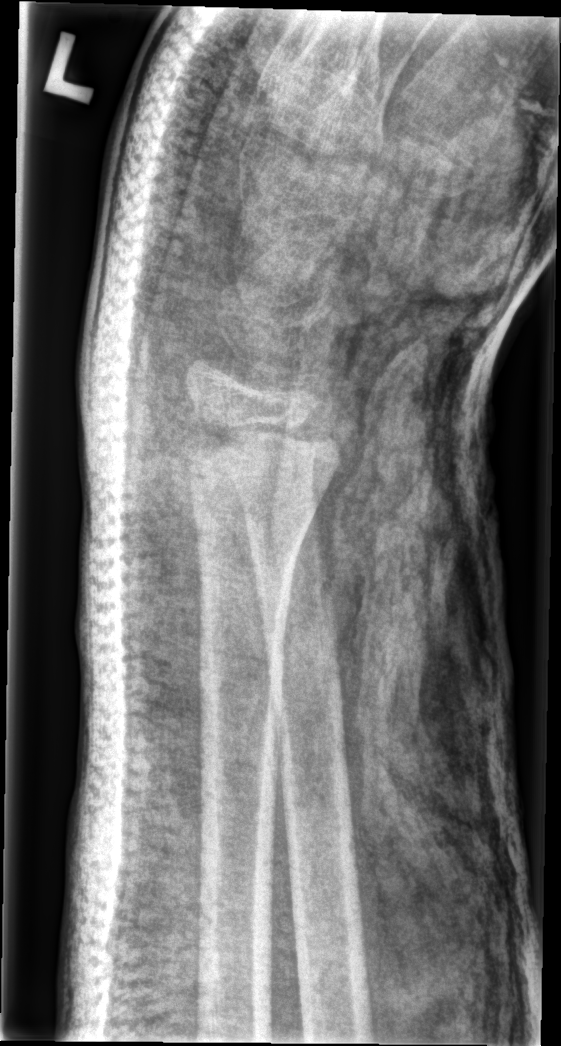 Lateral; left wrist plain film; male, 12.9 yo; cast present; 561 x 1046 px:
(boxes as x1,y1,x2,y2 (top-left / bottom-right, pixel units))
bone fracture: 1 @ 186,427,301,491